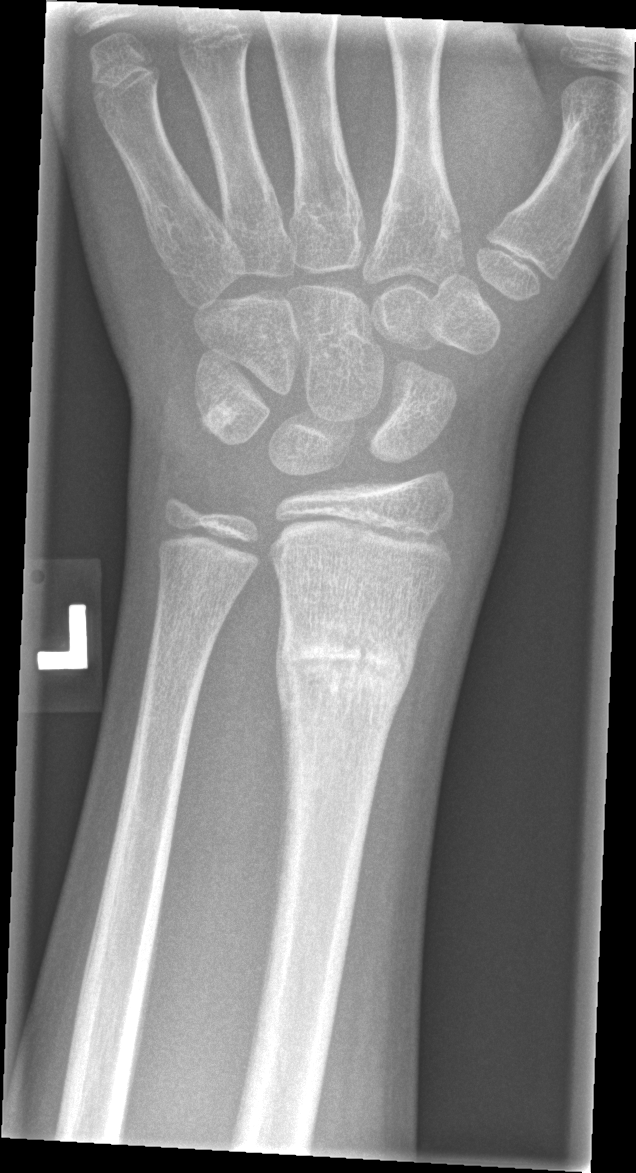
PA/AP projection · left wrist X-ray · 11y M · image 91.6 mm wide.
Bone fracture = 1 @ bbox(269, 606, 420, 734)